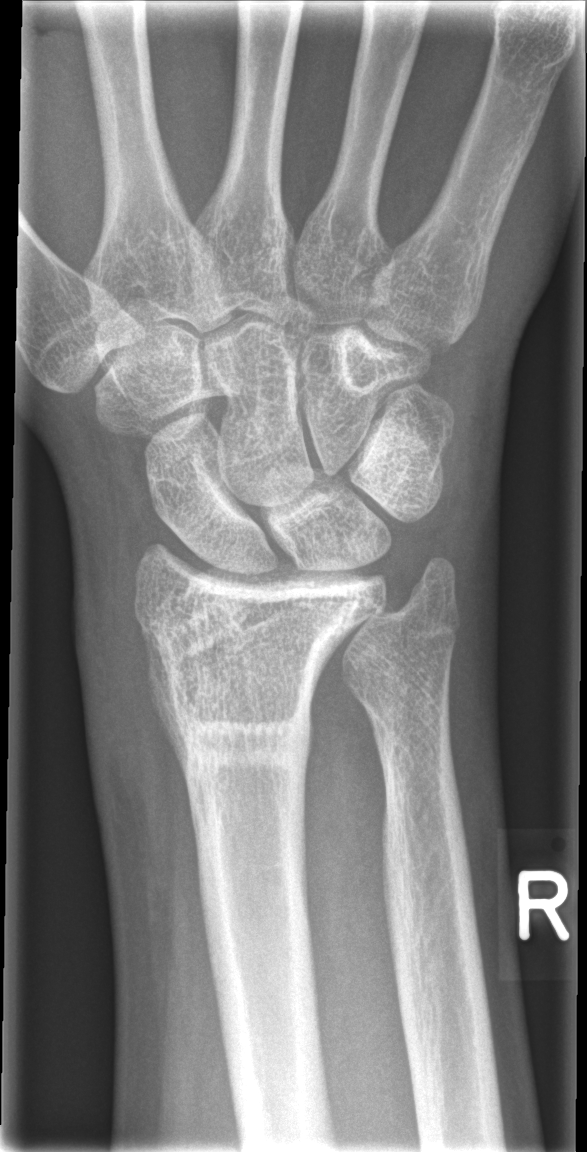 Frontal view · Rt wrist X-ray · age 17.3 y, boy · Siemens
Findings: (bounding boxes in image-pixel xyxy) No fracture annotation. Bone anomaly identified at (left=140, top=560, right=392, bottom=675), (left=319, top=543, right=464, bottom=718), (left=156, top=702, right=323, bottom=780).